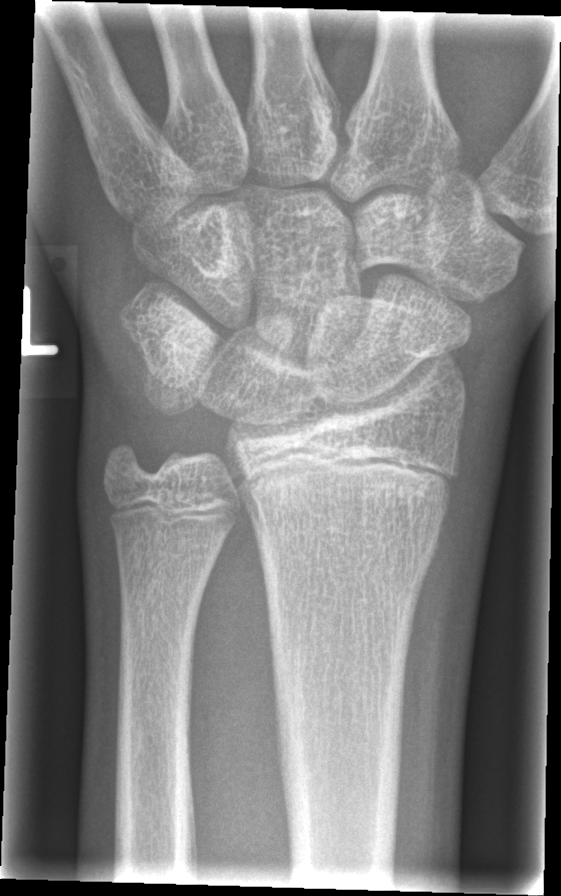
AP projection · Lt wrist plain film · age 15.7 y, male
Fracture: present but not clearly seen in this view.
AO code 23r-M/2.1.